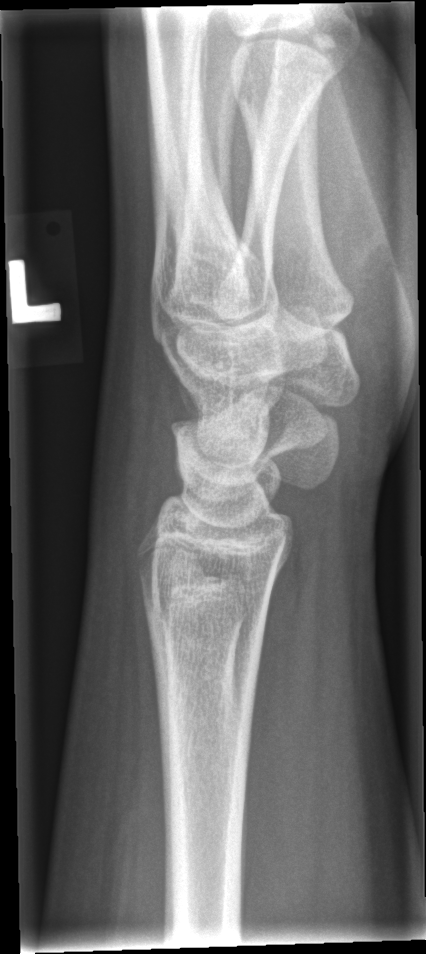

Lat; left wrist radiograph; 15.4y F; image width 61.3 mm —
Boxes as x1,y1,x2,y2 (top-left / bottom-right, pixel units).
Fx — <132,553>-<287,616>.
AO code 23r-M/3.1.